Lateral, right wrist XR, age 9.5 y, girl, cast present: 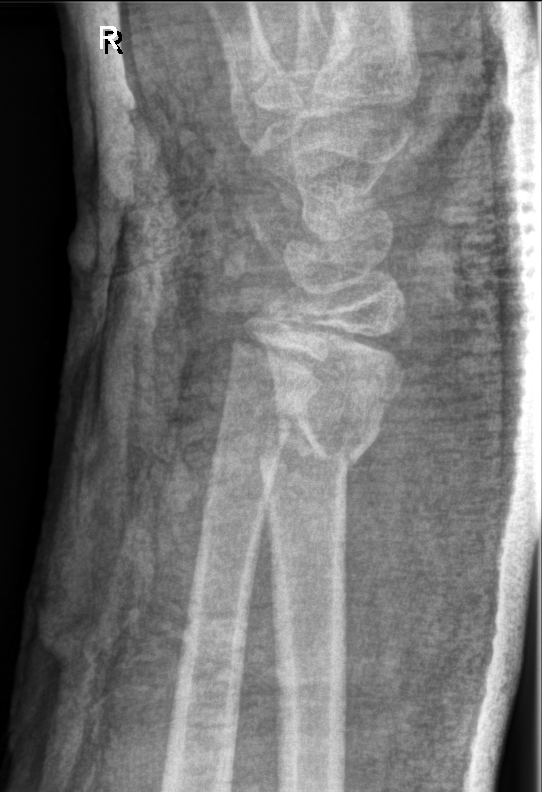 Fracture identified at (left=251, top=401, right=388, bottom=481). Fracture classified AO/OTA 23r-M/3.1; 23u-M/2.1.